Lat view; L wrist XR; pediatric patient (boy, age 10.6); in cast:

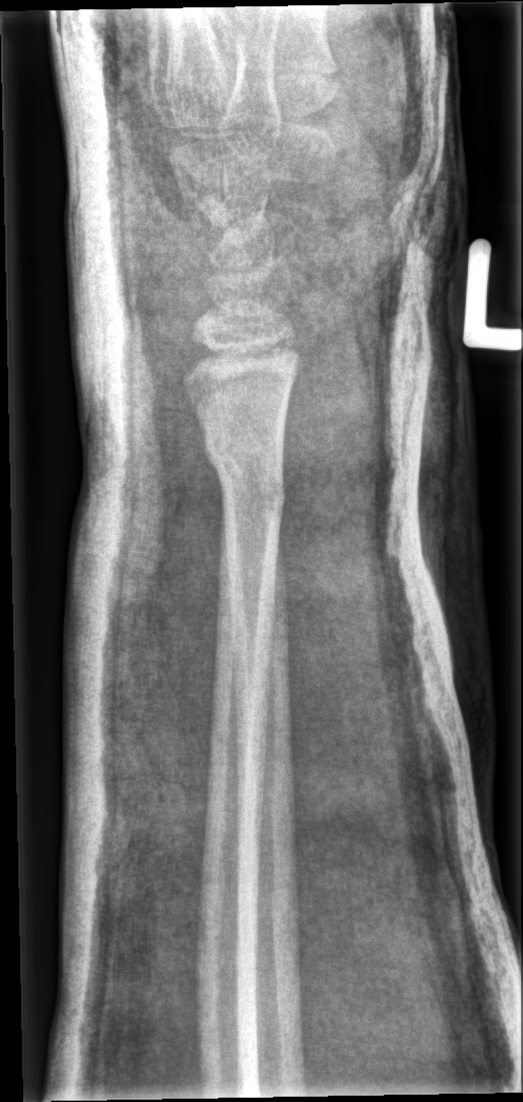 - Fracture classified AO/OTA 23-M/2.1.
- Fracture: [x1=202, y1=434, x2=289, y2=525].